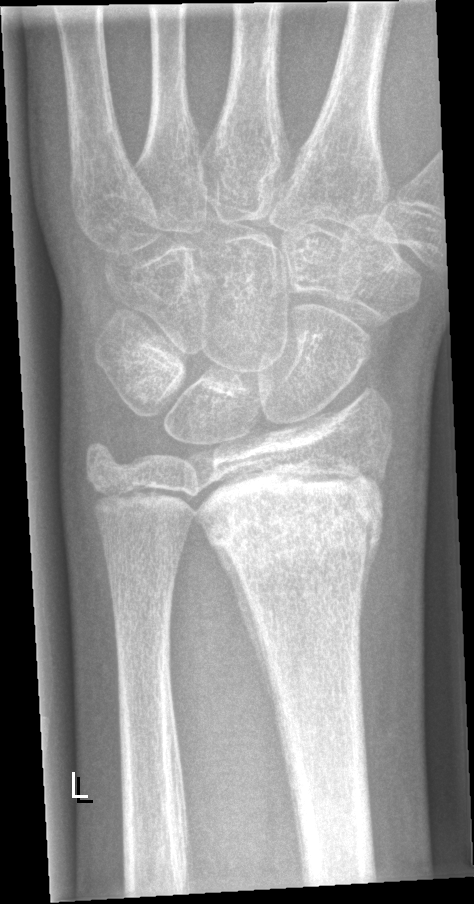
Lt wrist X-ray, AP projection, age 12.8 y, girl, follow-up study.
Fx: [x1=197, y1=477, x2=386, y2=565]
Periosteal new bone: [x1=210, y1=542, x2=276, y2=719]; [x1=359, y1=517, x2=384, y2=659]